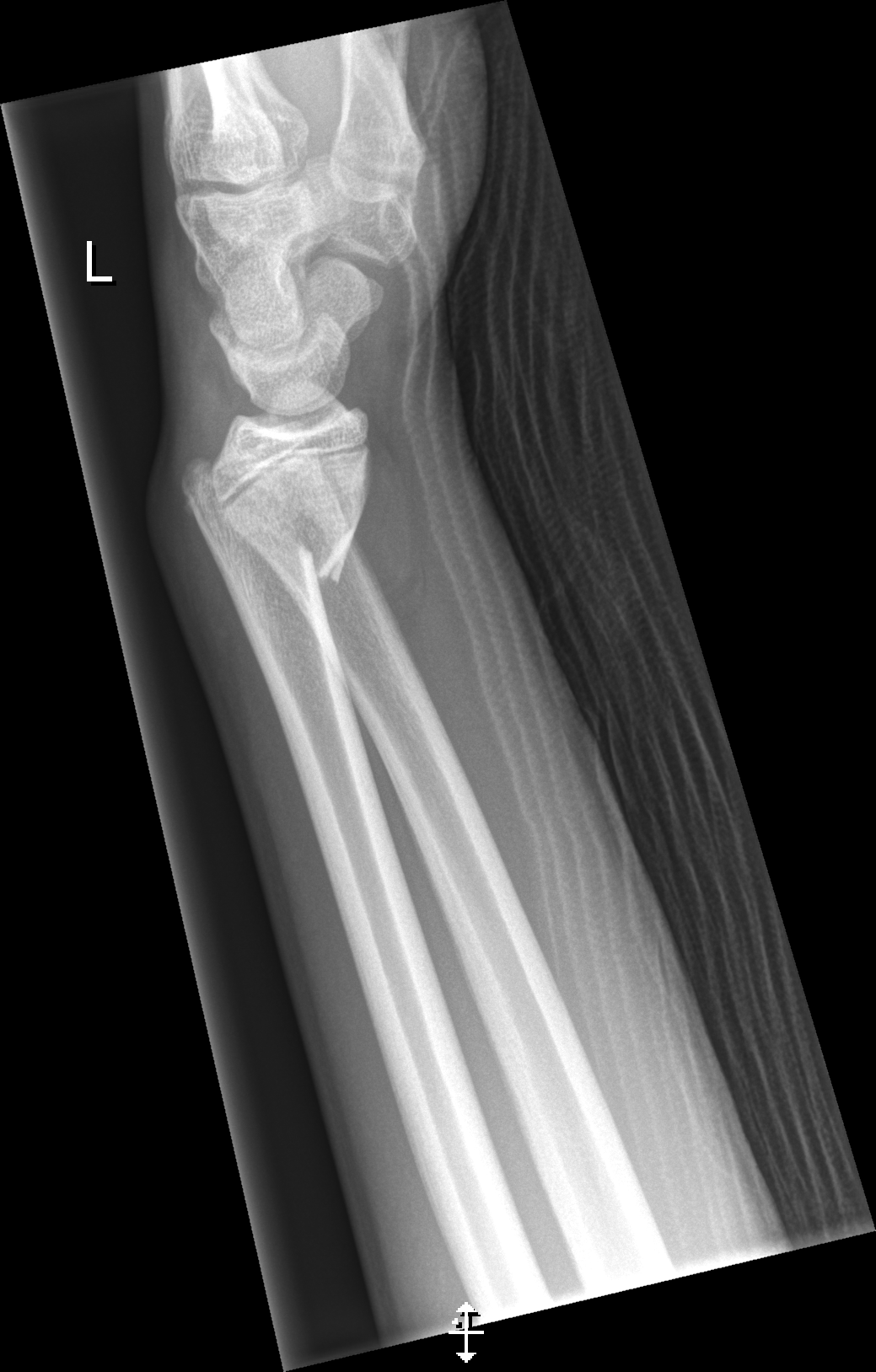 Lat projection · left wrist X-ray · age 16.2 y, male.
  # coordinates are [x1, y1, x2, y2] in image pixels
  ao: 23r-E/2.1
  fracture: 1 @ [175, 442, 379, 592]
  pronatorsign: [351, 433, 422, 641]